Posteroanterior | Lt wrist X-ray | cast present | Siemens | 748 x 982 px — 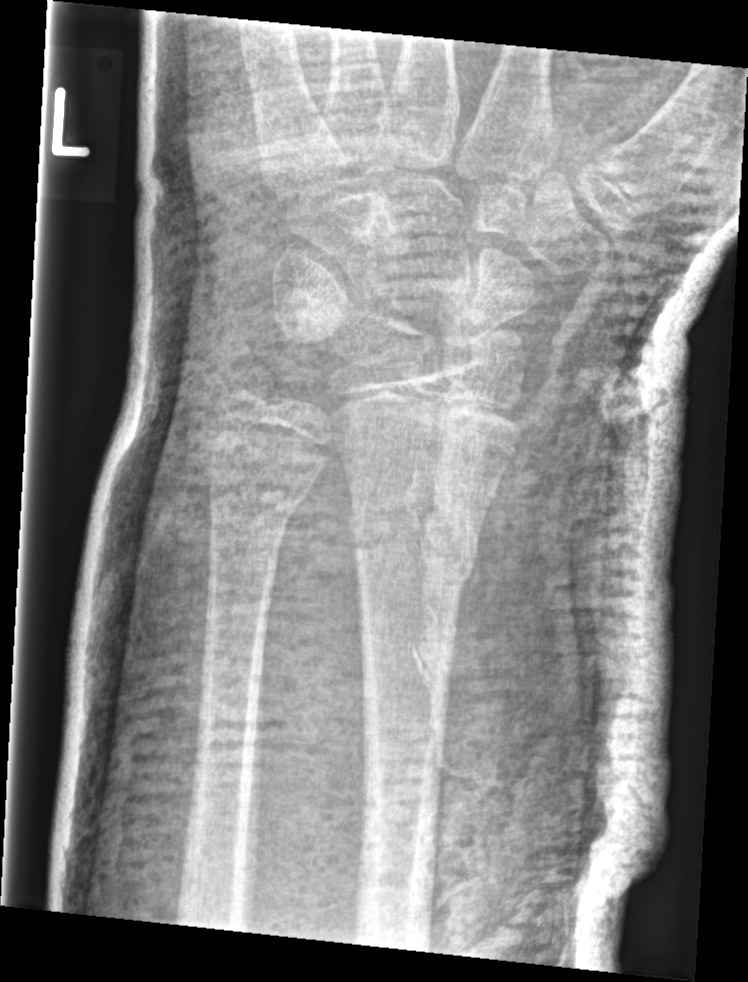 AO/OTA classification: 23r-M/3.1; 23u-M/2.1.
Bone fracture identified at 355 488 483 590 | 204 463 312 530.